AP, Lt pediatric wrist radiograph, in cast, image width 83.4 mm
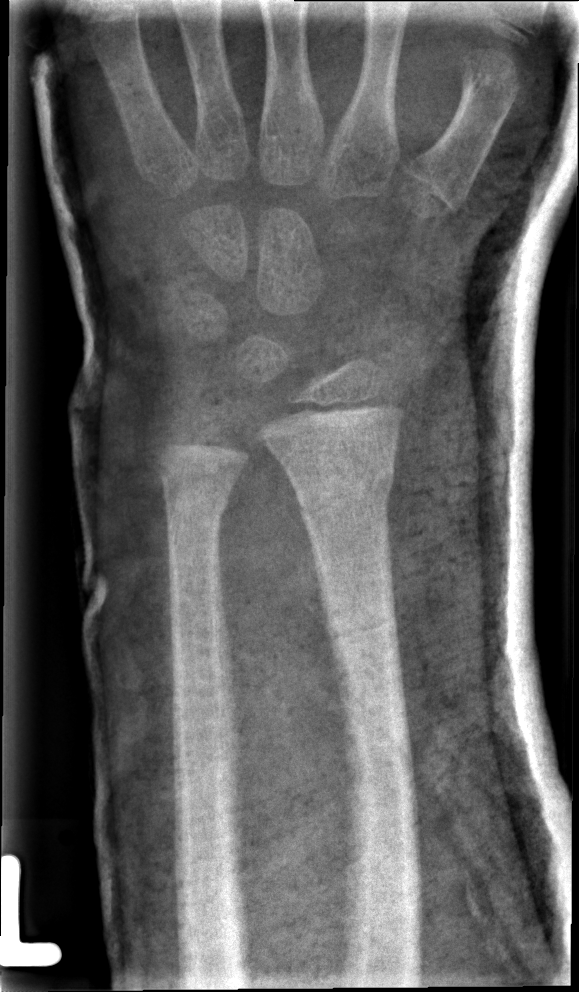 (coordinates are [x1, y1, x2, y2] in image pixels)
AO code = 23r-M/3.1; 23u-M/2.1
Fx = (left=295, top=452, right=400, bottom=526); (left=161, top=483, right=238, bottom=530)